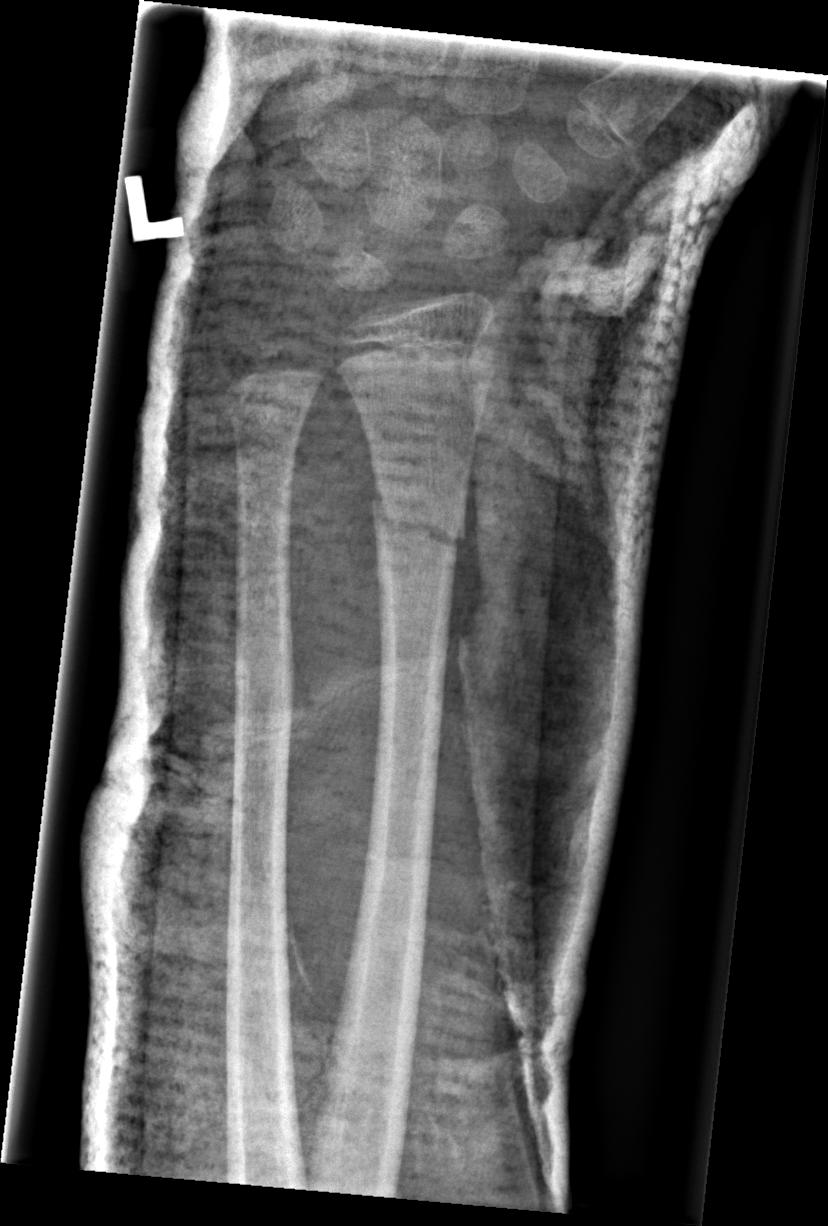

Lt plain radiograph of the wrist, PA, in cast —
(pixel coordinates, top-left origin, xyxy)
AO classification = 23r-M/3.1
Bone fracture = 369,489,468,560